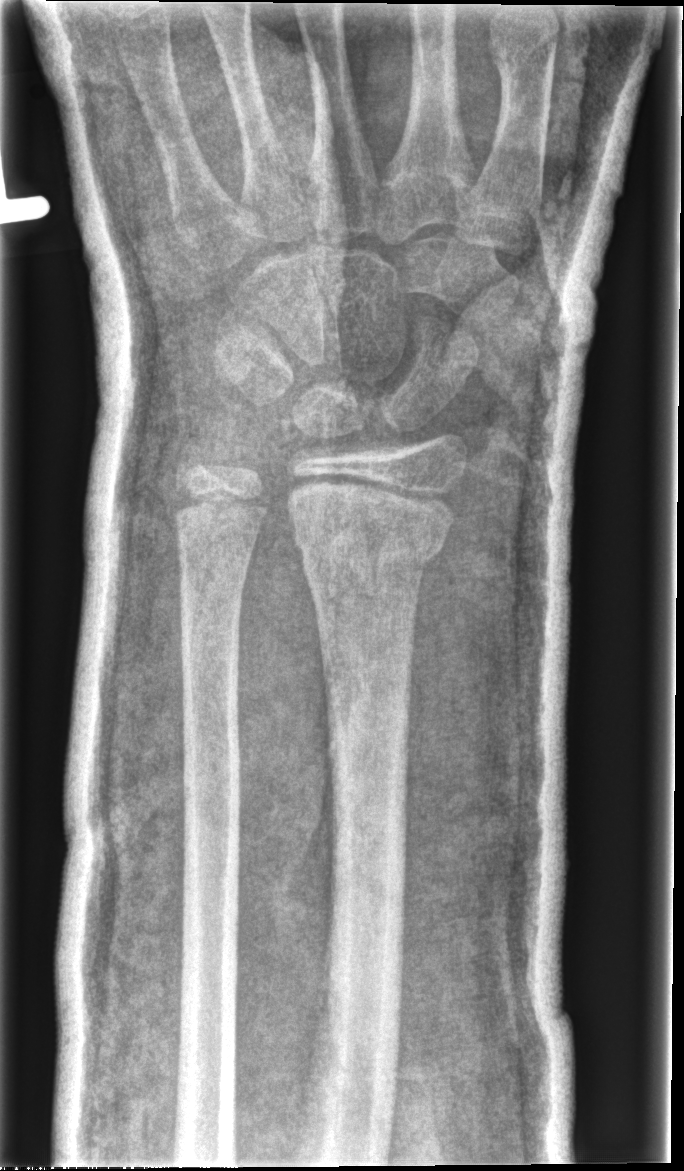

L plain radiograph of the wrist | PA/AP view:
One fracture at 288,483,459,588.
AO/OTA classification: 23r-E/2.1.